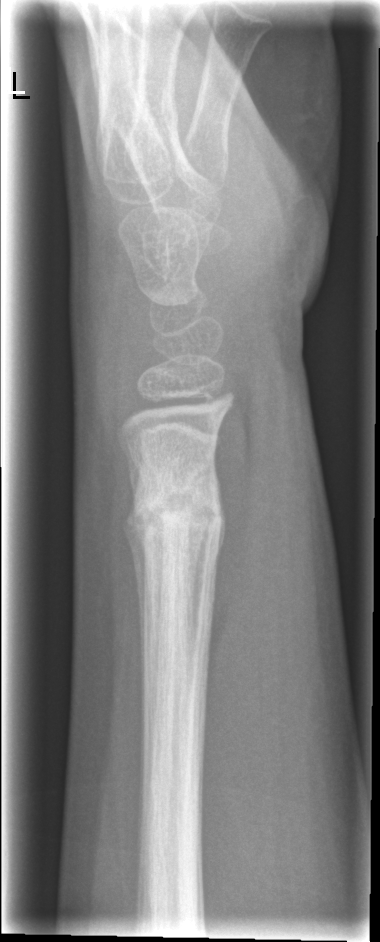

Left pediatric wrist radiograph · lateral projection
* AO/OTA classification: 23-M/3.1.
* Two periosteal reaction at <121,504>-<166,823>; <212,458>-<228,579>.
* One fracture at <128,480>-<224,560>.